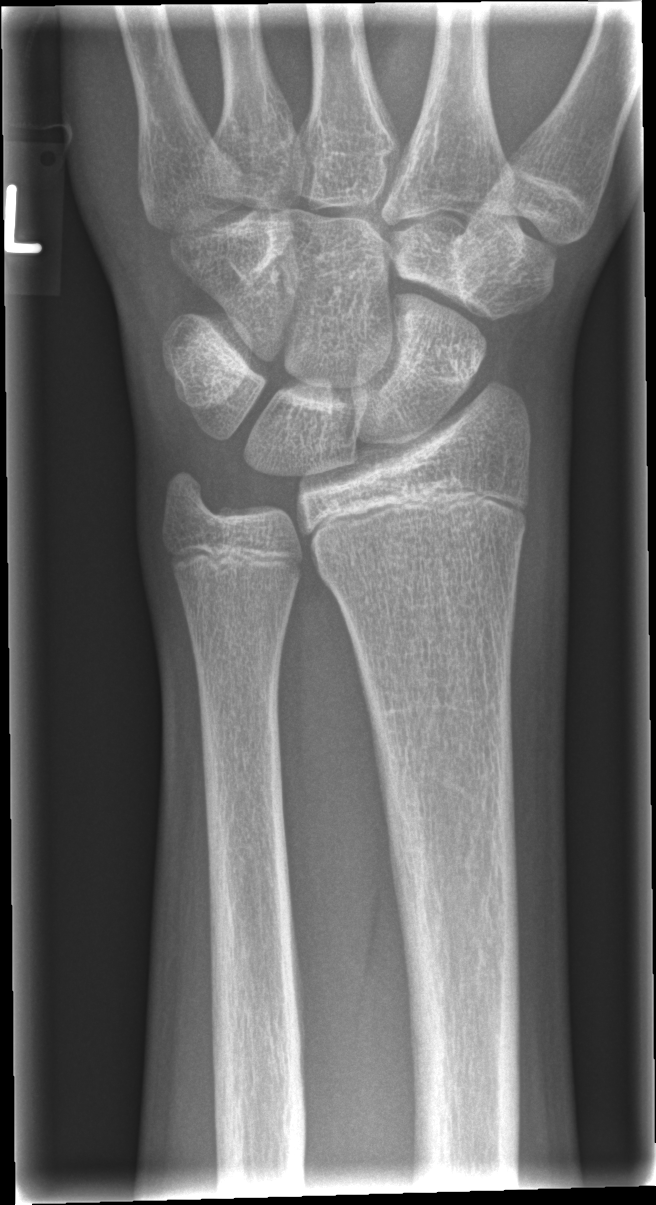

Frontal | left wrist pediatric wrist radiograph | 15.8-year-old male.
FINDINGS: No fracture labeled.